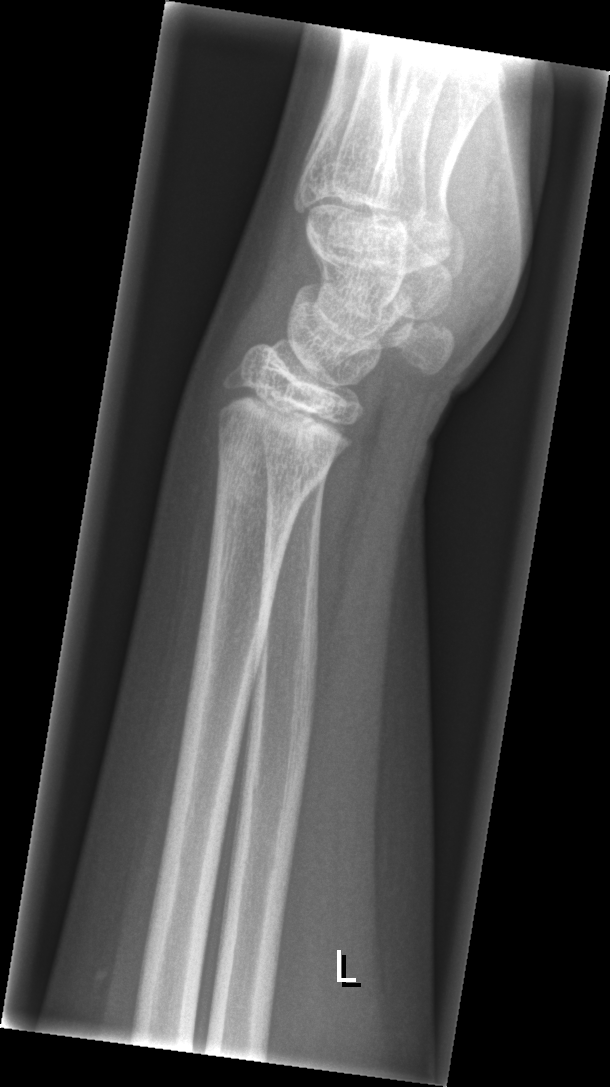 L wrist plain film | lat —
{
  "ao": "23r-M/2.1",
  "fracture": "(left=214, top=421, right=337, bottom=498)"
}